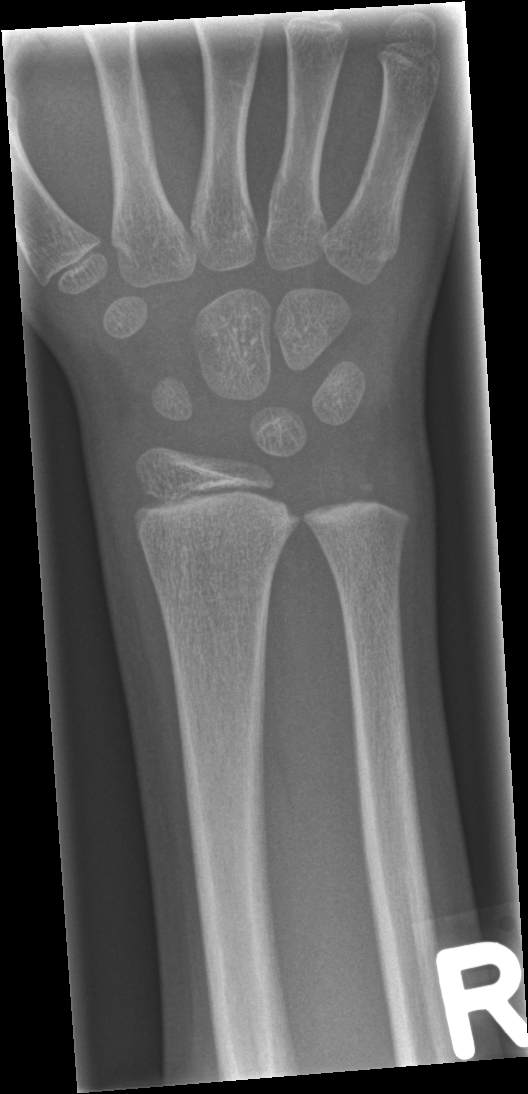
Rt wrist X-ray | frontal | 9.1y M
Findings: Fracture: present but not clearly seen in this view.